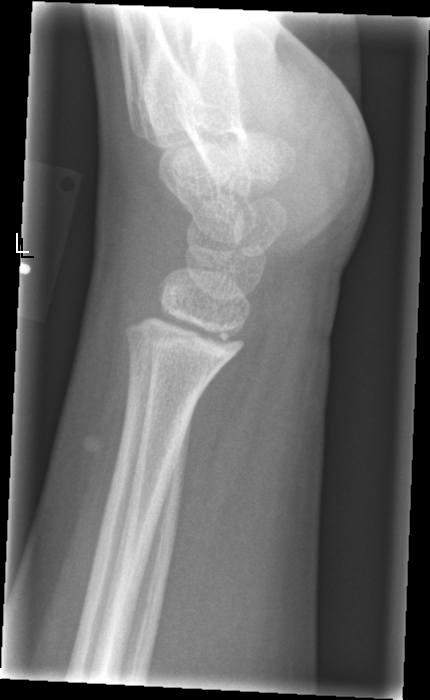 Lateral projection · left wrist X-ray · presentation radiograph · findings marked uncertain by the reading radiologist · 430 by 700 pixels.
fracture: none labeled